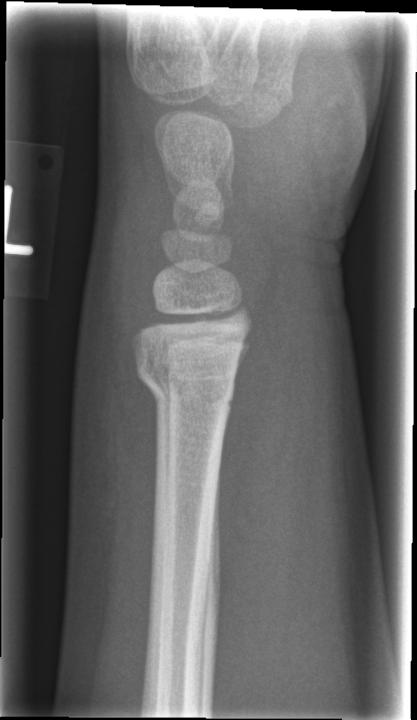

Lateral | left wrist plain radiograph of the wrist | male, 7.2 yo:
bone fracture: 1 @ (left=133, top=342, right=237, bottom=416)
positive pronator fat-pad sign: (left=207, top=253, right=300, bottom=553)
AO code: 23r-M/2.1